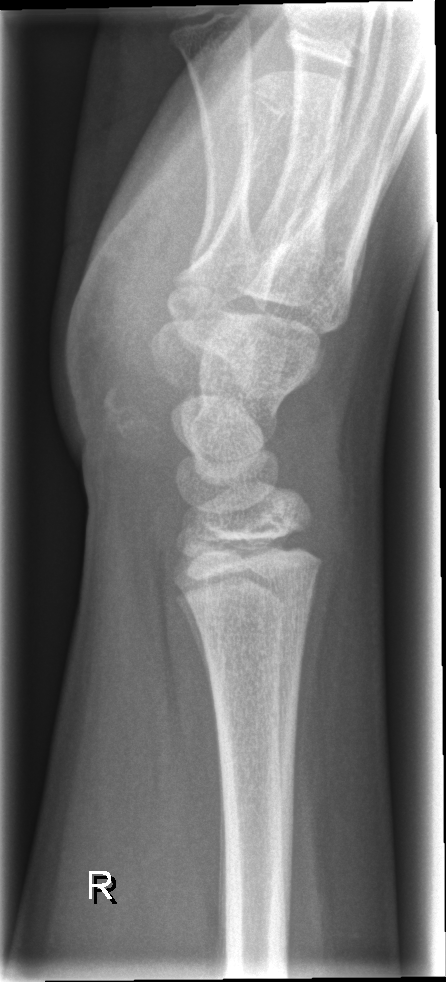

R wrist XR; lateral projection; pediatric patient (male, age 11.6)
• No fracture annotation.